Rt wrist X-ray · frontal projection · pediatric patient (male, age 12.9) 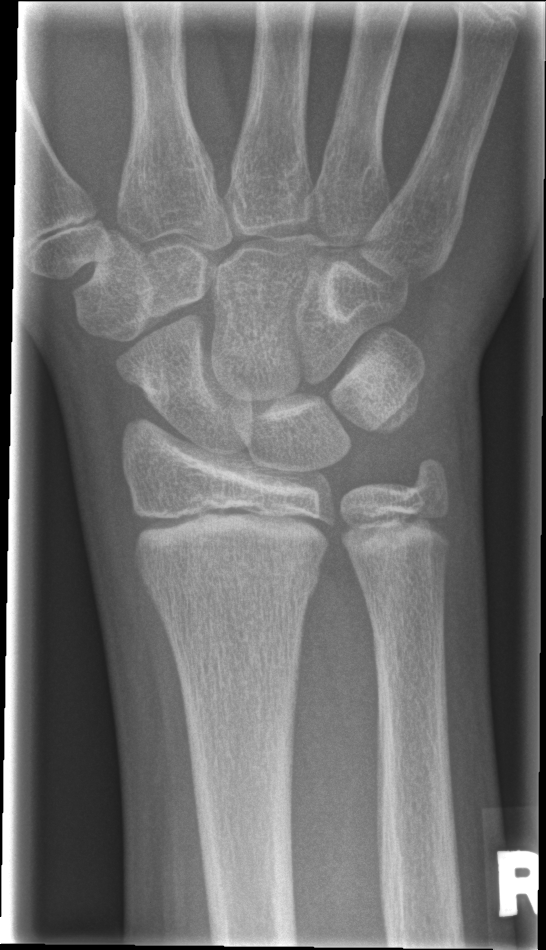
Findings: AO code 23r-M/2.1. Fracture — 134 547 322 608.